PA/AP, left wrist radiograph, pediatric patient (male, age 14.1), 90.9 mm image width — 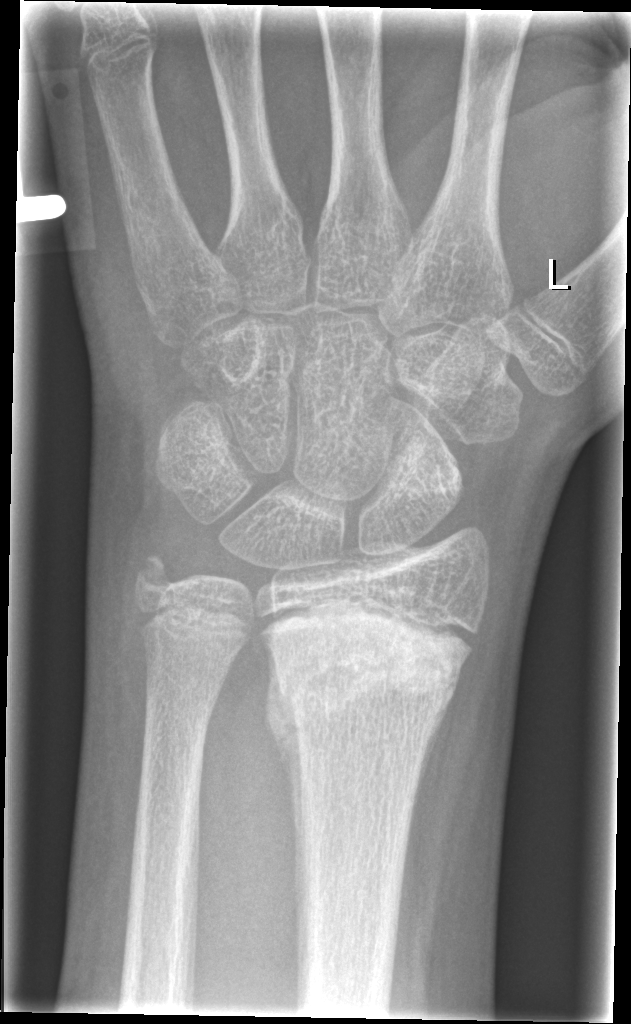
FINDINGS — Periosteal new bone identified at 263,642,304,937
  405,664,463,861. Two Fx at 261,612,471,747 | 127,544,185,604.